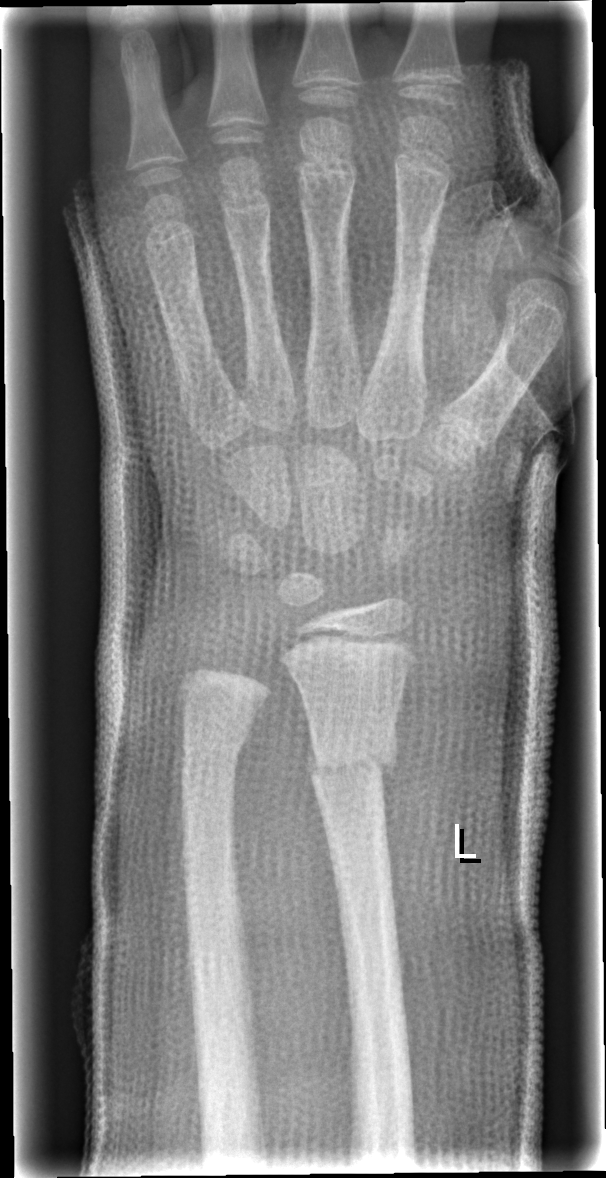 L wrist XR, posteroanterior, age 5.9 y, female, cast in situ
- Pixel coordinates, top-left origin, xyxy.
- AO/OTA classification: 23r-M/3.1; 23u-M/2.1.
- Fx identified at 302 736 404 796
  178 712 255 773.